Posteroanterior, left wrist X-ray, initial study:
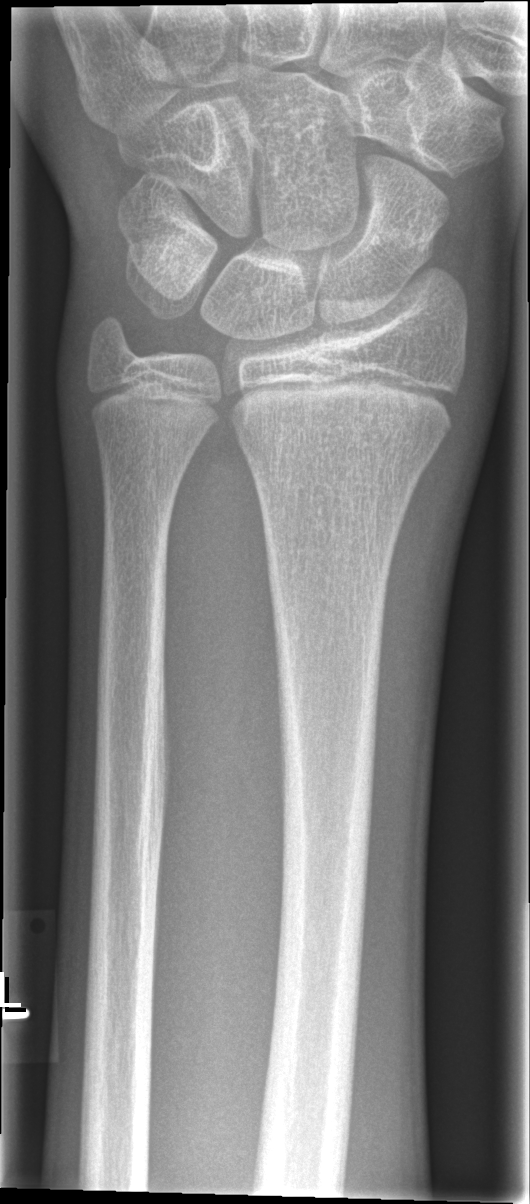
Fracture classified AO/OTA 23r-M/2.1. Fx: present but not clearly seen in this view.